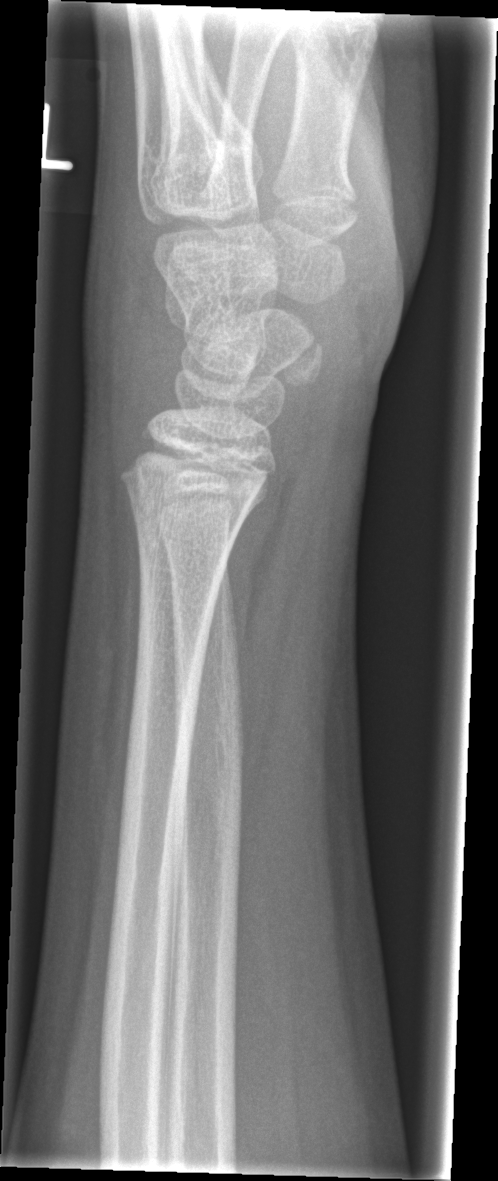 Lateral projection | L wrist X-ray:
FINDINGS: No Fx annotated. One soft-tissue swelling at 80,197,178,429.